Rt wrist XR, AP, 12.4-year-old boy —

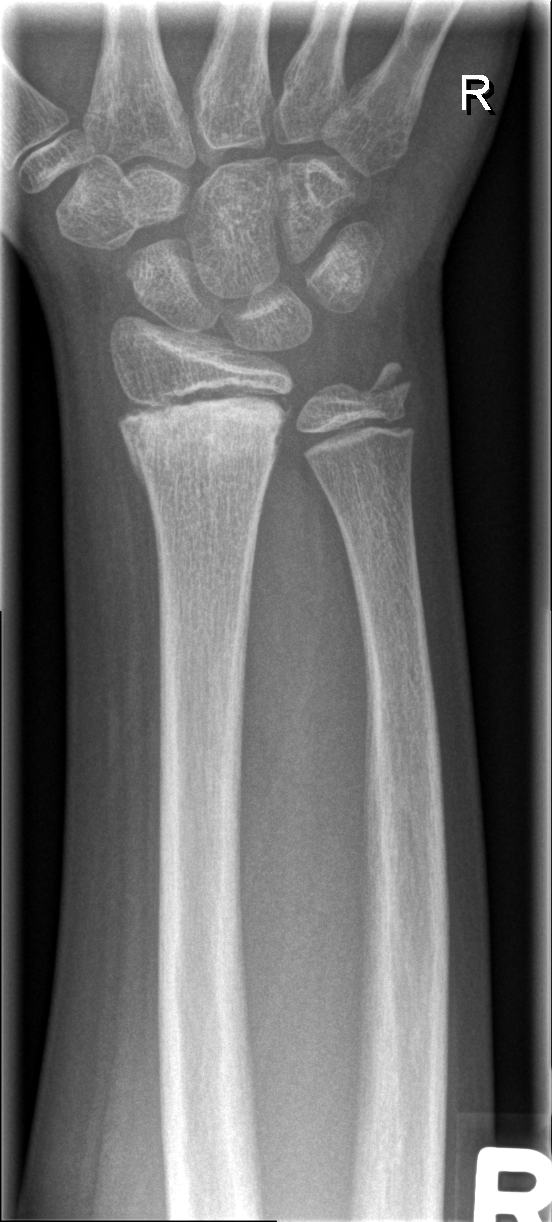 FINDINGS — Osteopenia. AO code 23r-E/2.1; 23u-E/7. Two bone fractures at [x1=112, y1=375, x2=290, y2=479]; [x1=355, y1=355, x2=417, y2=412].